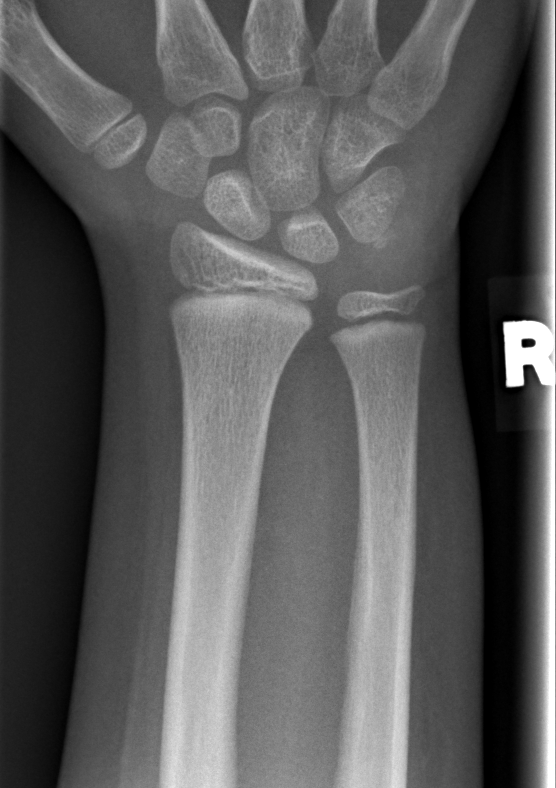 Right pediatric wrist radiograph | PA/AP view | age 8.8 y, female:
- No fracture annotation.